Lat · left wrist radiograph
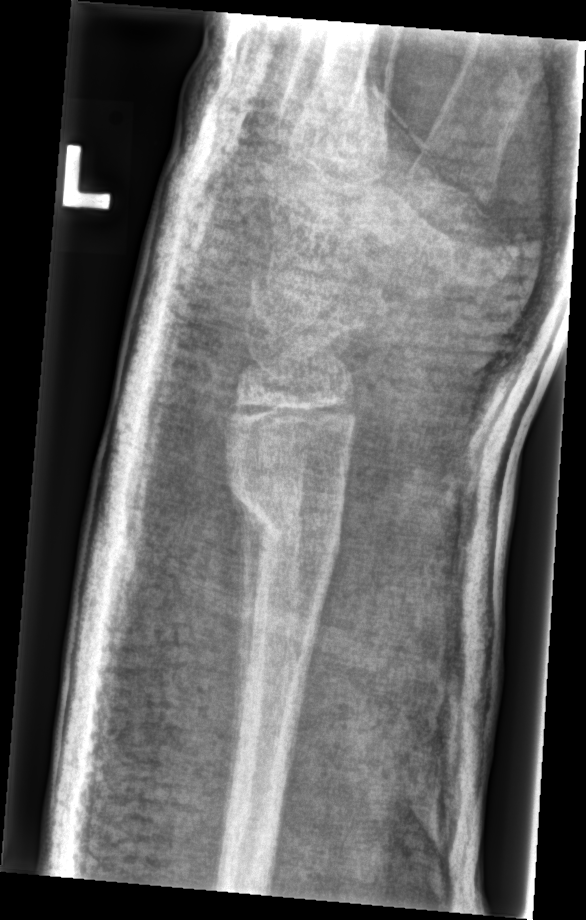 periosteal thickening: (left=227, top=476, right=271, bottom=800)
bone fracture: 1 @ (left=227, top=477, right=343, bottom=566)
AO/OTA: 23-M/2.1